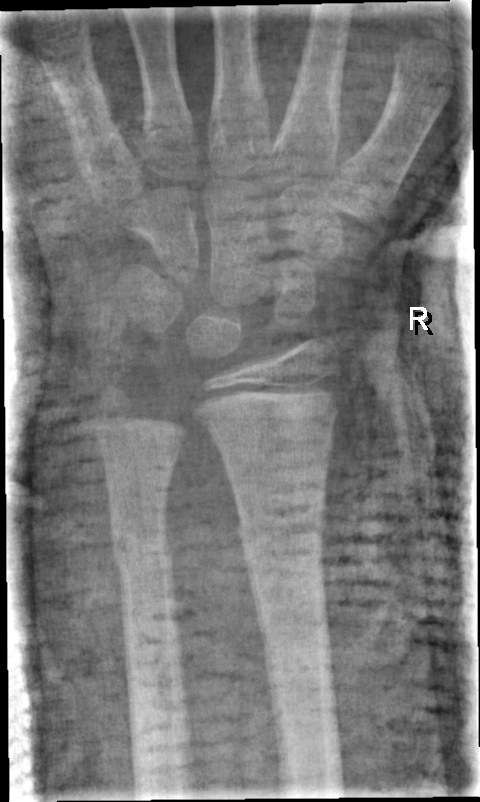 R wrist radiograph | PA view | follow-up study | cast present:
FINDINGS: AO/OTA classification: 23-M/3.1. Fractures — (left=236, top=491, right=327, bottom=564); (left=108, top=522, right=176, bottom=582).